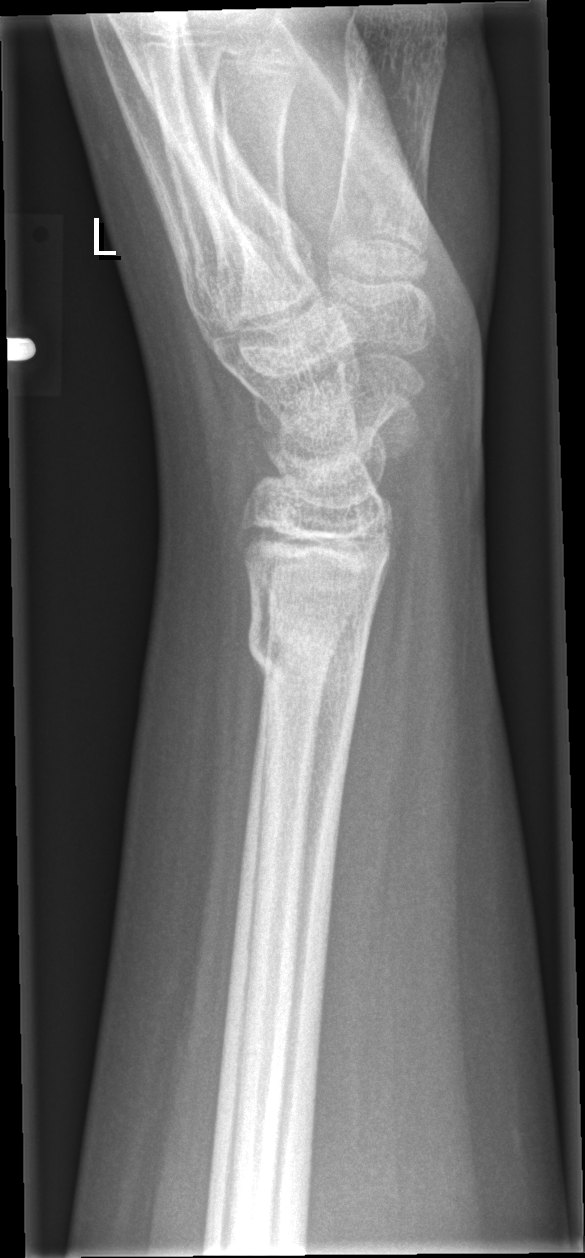

Lt wrist plain film | lat:
FINDINGS: (pixel coordinates, top-left origin, xyxy) Fracture — (left=243, top=602, right=375, bottom=714). AO code 23r-M/2.1; 23u-E/7.